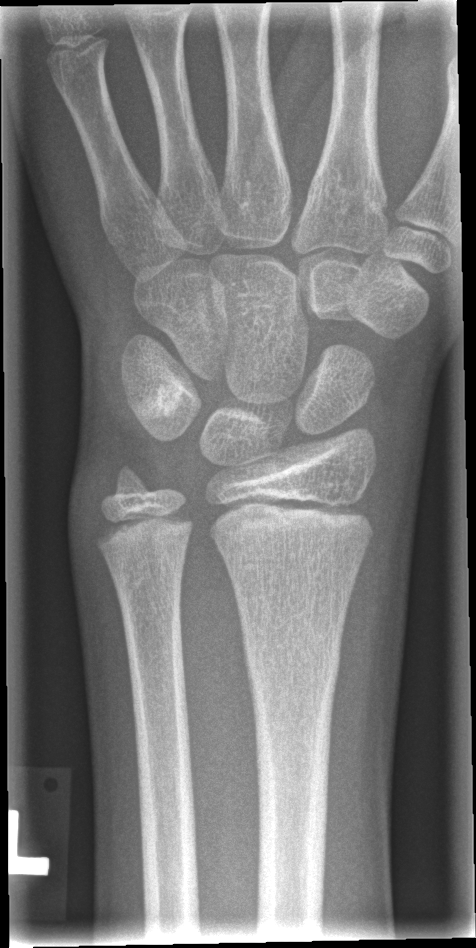

Lt wrist plain film, PA view, 11.4y M.
(pixel coordinates, top-left origin, xyxy)
Fx: 241,623,342,693
AO/OTA: 23r-M/2.1